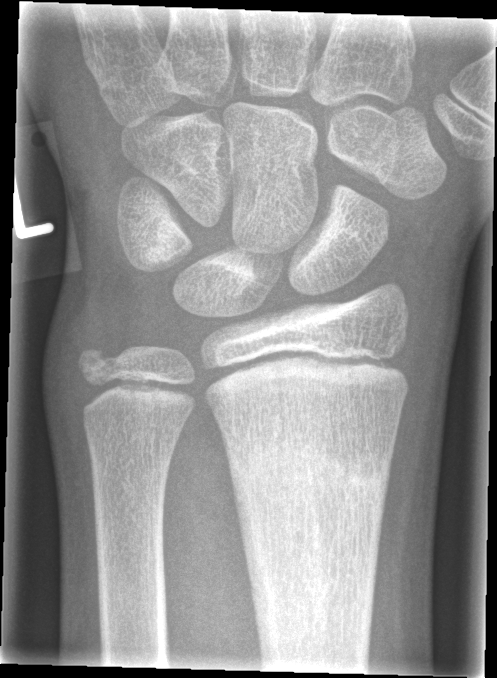
PA, L plain radiograph of the wrist, acquired on Siemens:
(boxes as x1,y1,x2,y2 (top-left / bottom-right, pixel units))
AO classification: 23r-M/2.1; 23u-E/7
Bone fracture: 224 423 394 549
  70 332 128 387